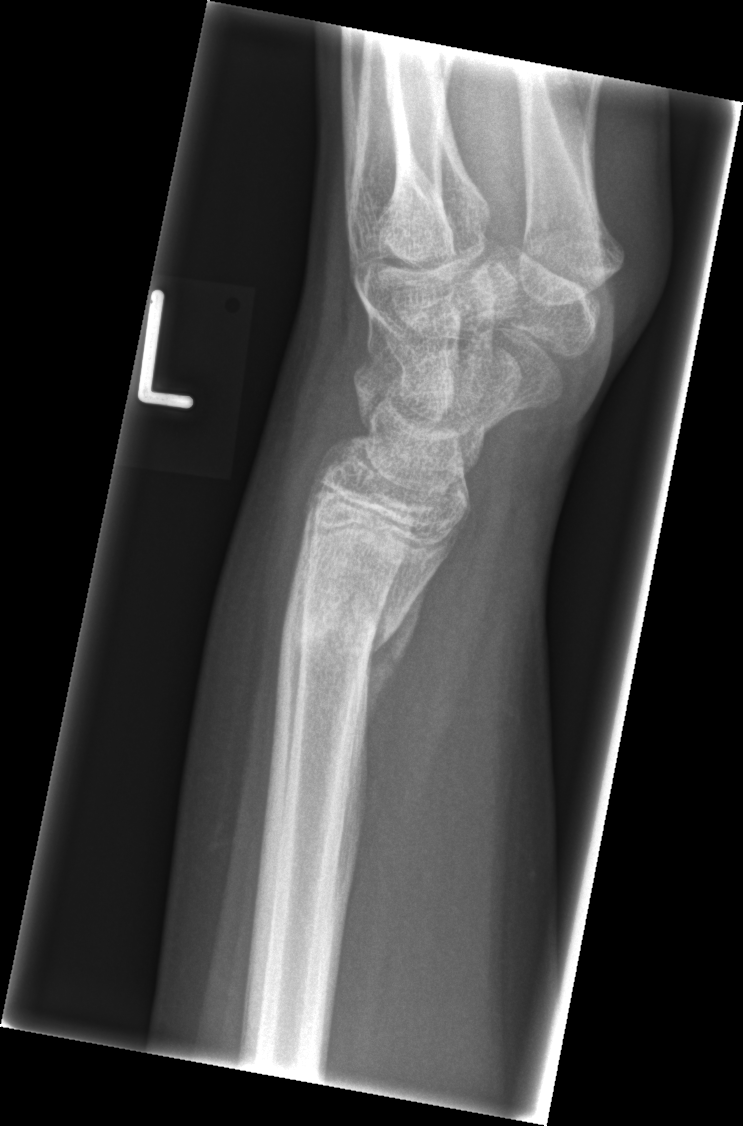 Lat view | Lt wrist plain film | acquired on Siemens | 743 by 1126 pixels.
Findings: Periosteal reaction identified at (357, 569, 434, 736). Fracture identified at (269, 578, 434, 682). Fracture classified AO/OTA 23r-M/3.1; 23u-E/7. Decreased bone density (osteopenia).